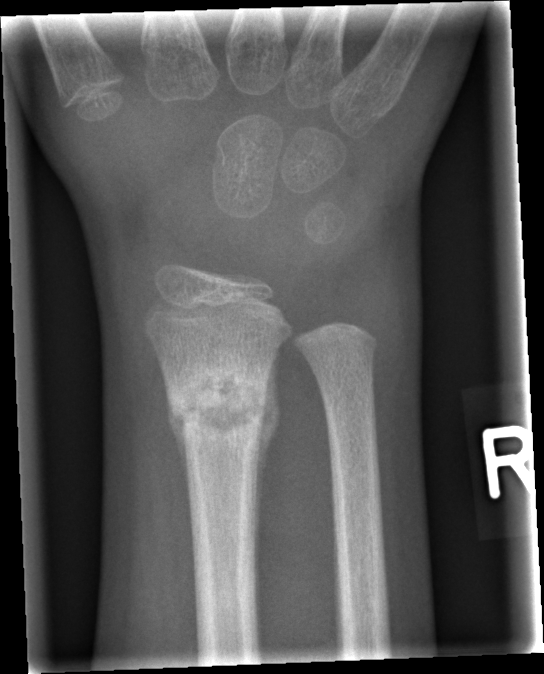
Rt wrist plain film, AP view, 544 by 674 pixels:
Osteopenia. One Fx at 168,367,276,445. Periosteal new bone identified at 254,349,282,592
  166,386,191,510.